Left wrist XR · PA/AP · initial study 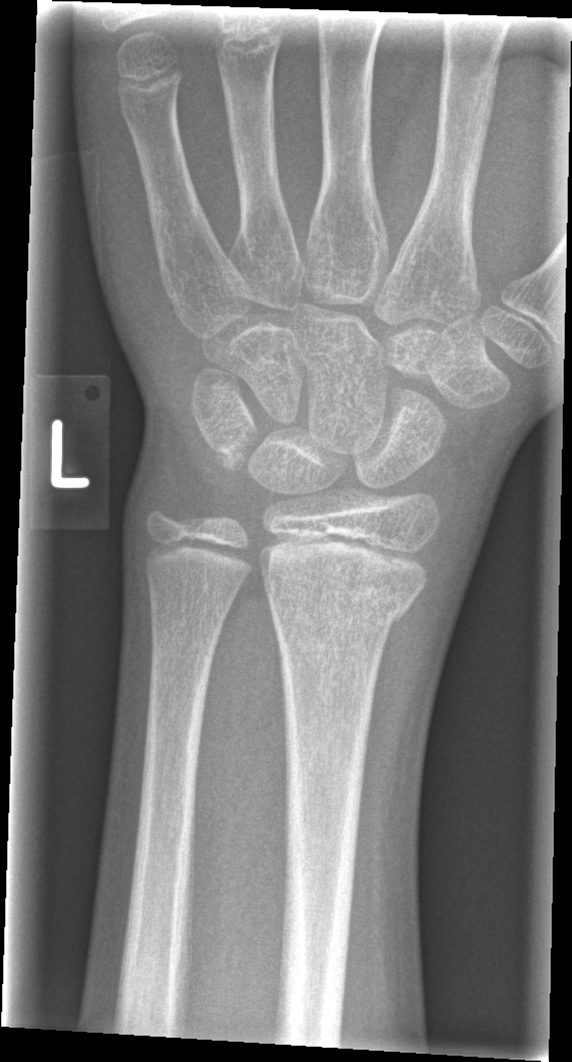 # coordinates are [x1, y1, x2, y2] in image pixels
ao: 23r-M/2.1
fracture: (262, 566, 425, 635)